Lat projection, right plain radiograph of the wrist, age 10.7 y, female, subsequent exam

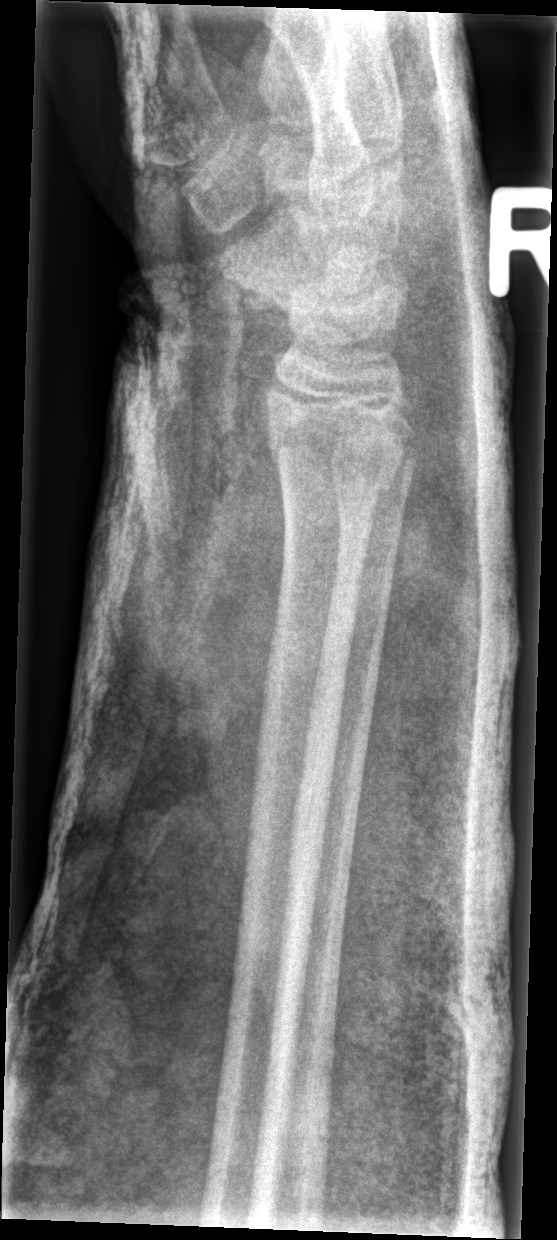 (bounding boxes in image-pixel xyxy)
AO/OTA: 23r-M/3.1; 23u-E/7
Fx: 258,417,403,500